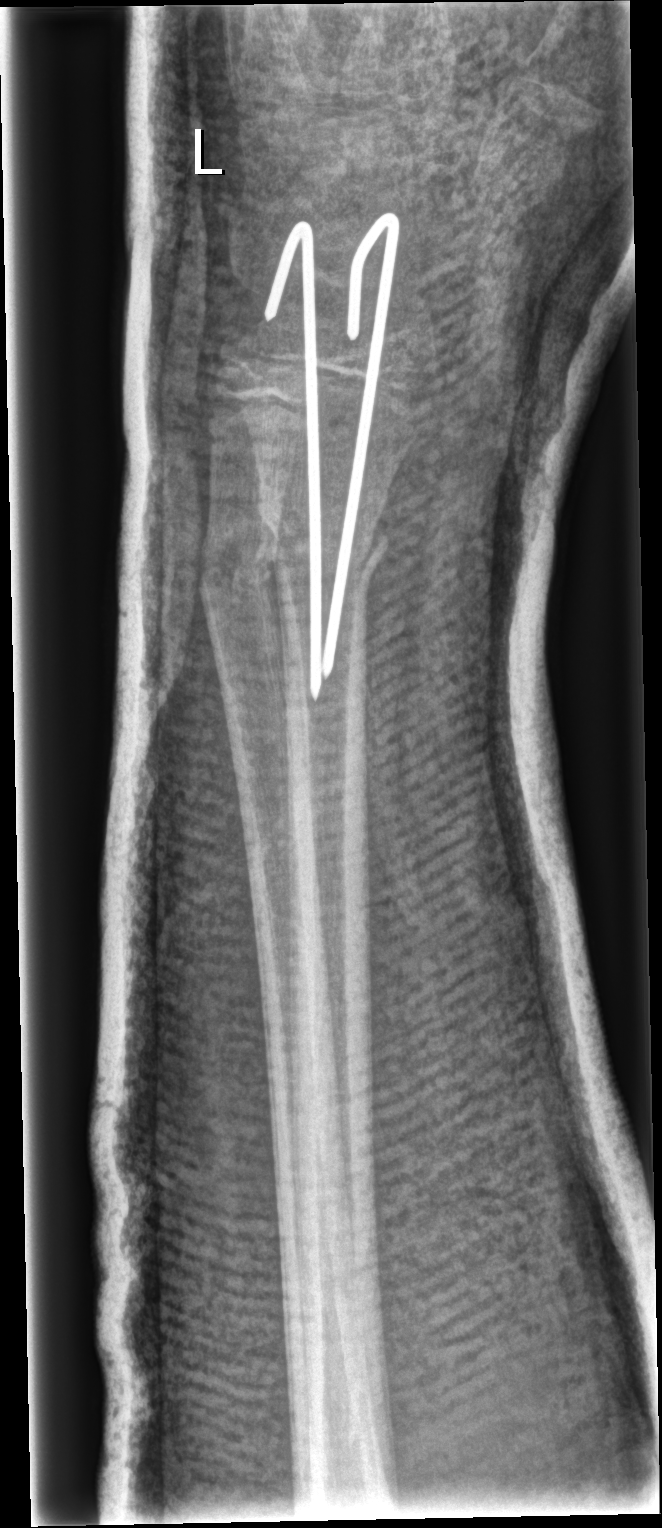 Lat view; left wrist plain film; age 14.3 y, boy; cast present; Siemens —
{
  "_coords": "boxes as x1,y1,x2,y2 (top-left / bottom-right, pixel units)",
  "ao": "23-M/3.1",
  "fracture": "bbox(252, 497, 393, 595); bbox(195, 518, 283, 617)",
  "metal": "bbox(267, 212, 403, 698)"
}